Left wrist plain film | lat projection | pediatric patient (male, age 9.5) 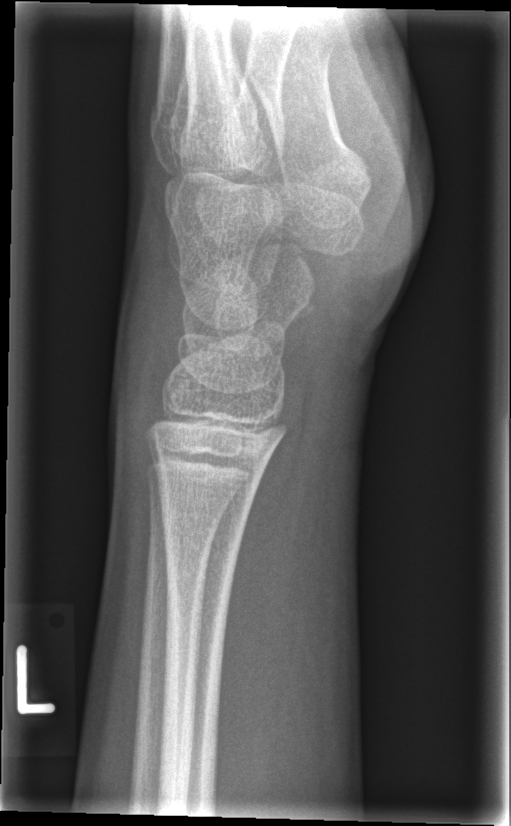 bone fracture: none labeled